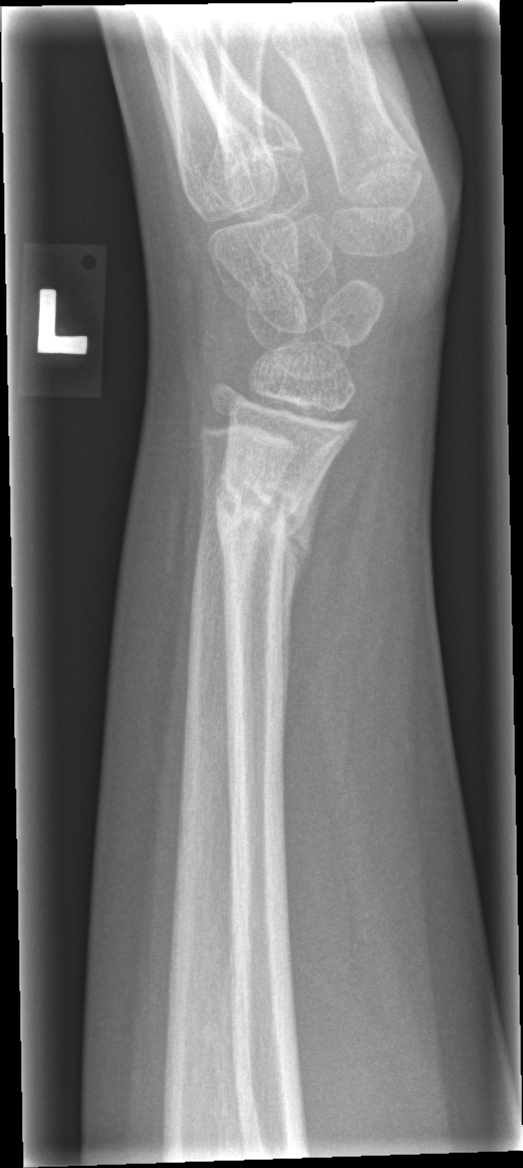
Lateral view · L plain radiograph of the wrist · subsequent exam.
Fx identified at 209,457,314,564. Osteopenic. Periosteal reaction identified at 279,457,336,741.